Rt pediatric wrist radiograph · AP view · image 82.4 mm wide
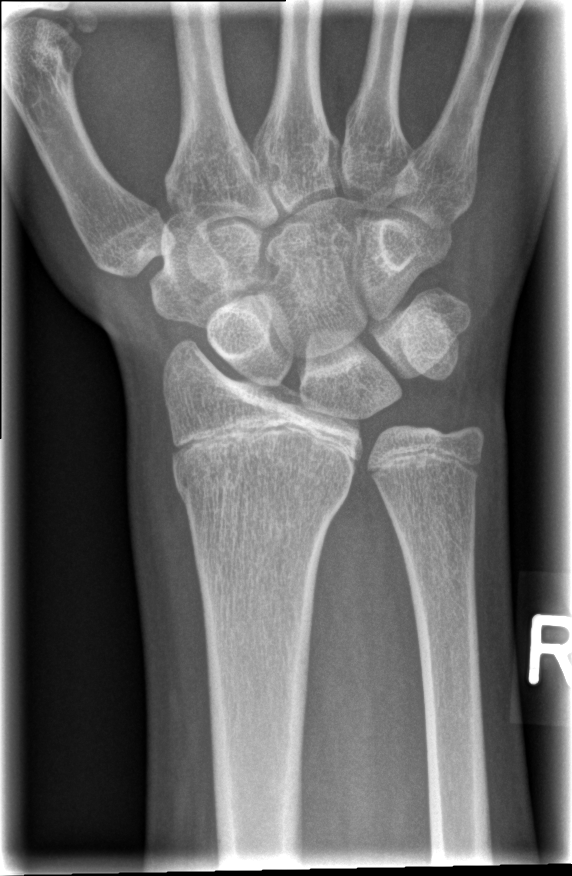 • Fx — <173,443>-<357,511>.